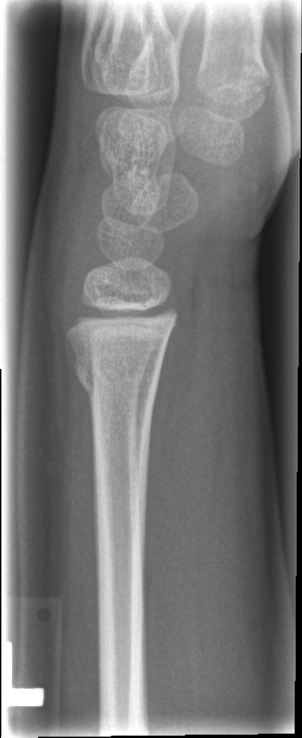
Lateral view; left pediatric wrist radiograph; pediatric patient (female, age 6.5):
Fx: (71, 354, 164, 409).